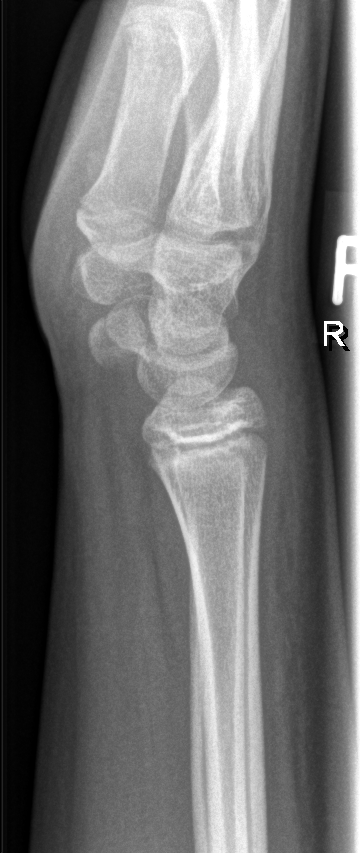 Right wrist radiograph · lat · 11.4-year-old female · presentation radiograph —
No fracture labeled.